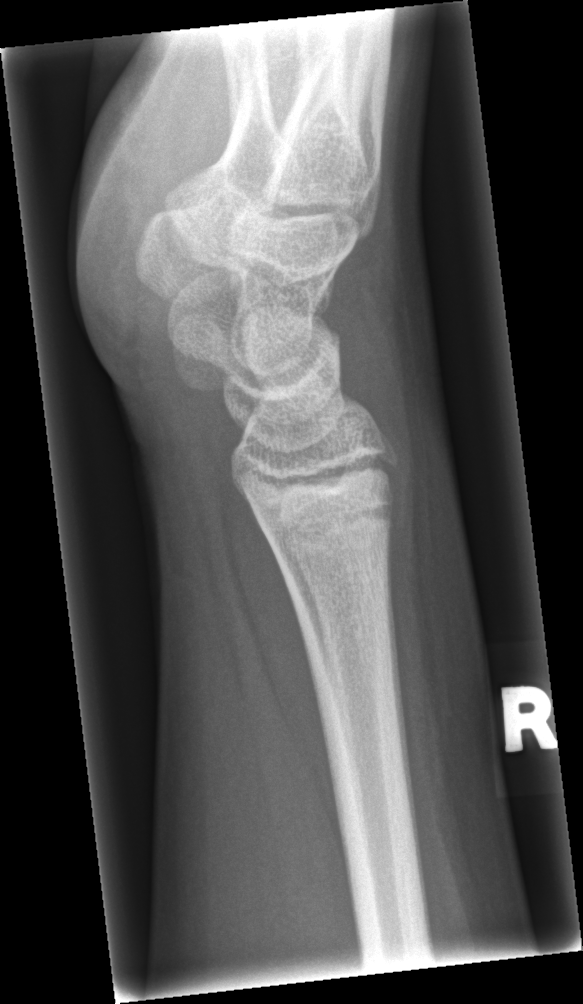
Lat projection; right wrist X-ray; acquired on Siemens; image width 84.0 mm:
Fx: none.